Left wrist radiograph | PA/AP | Siemens — 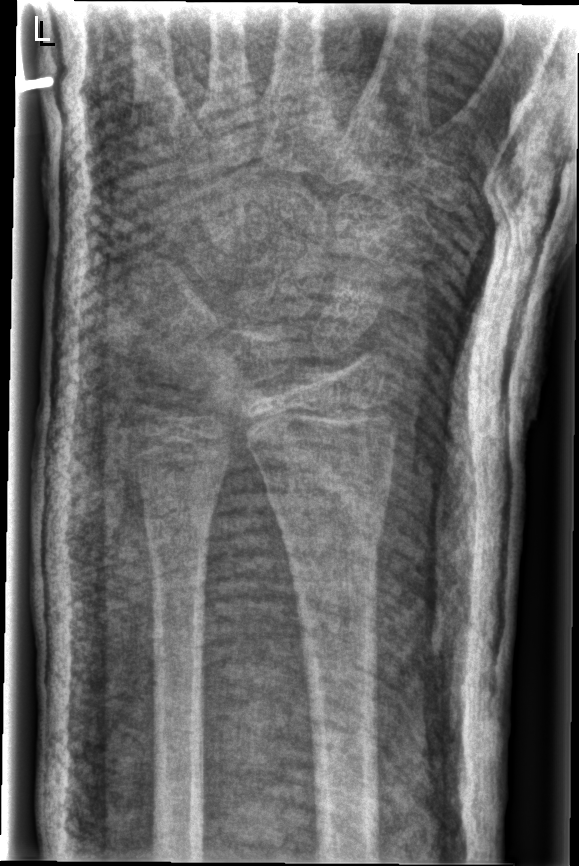

FINDINGS: (pixel coordinates, top-left origin, xyxy) Fracture: 262,471,393,549.